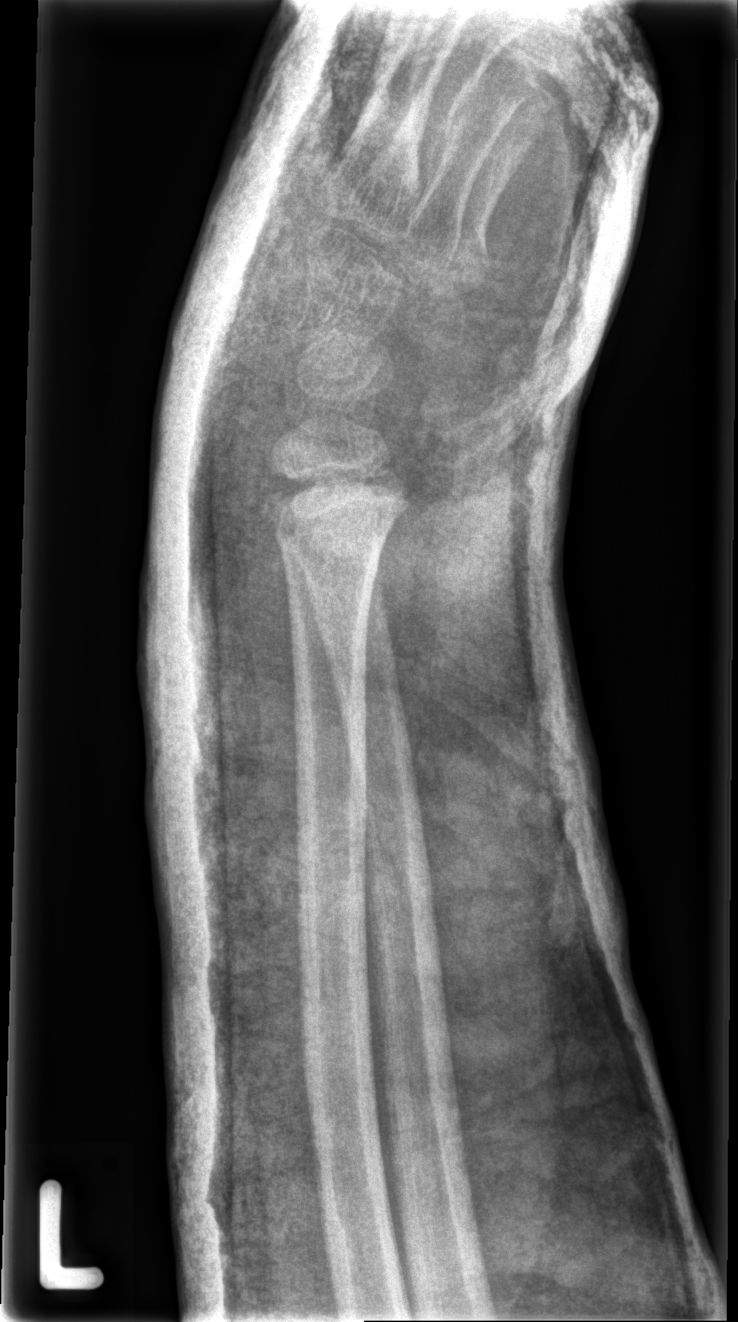

Left wrist radiograph; lat; 11.9-year-old boy; Siemens
* Coordinates are [x1, y1, x2, y2] in image pixels.
* One bone fracture at 256,465,416,558.